Left pediatric wrist radiograph · lateral view · detector: Siemens — 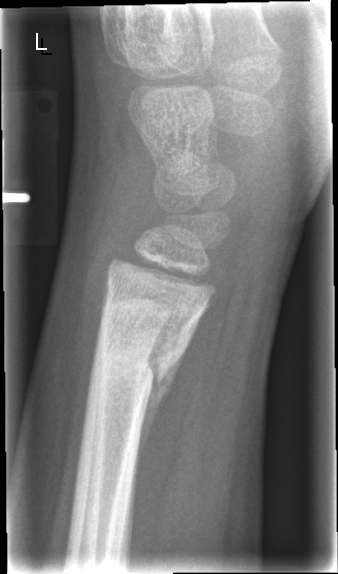
osteopenia = present
periosteal new bone = 1 @ 136,338,192,490
AO/OTA = 23r-M/2.1
fracture = 88,332,192,394